Lateral | L wrist plain film

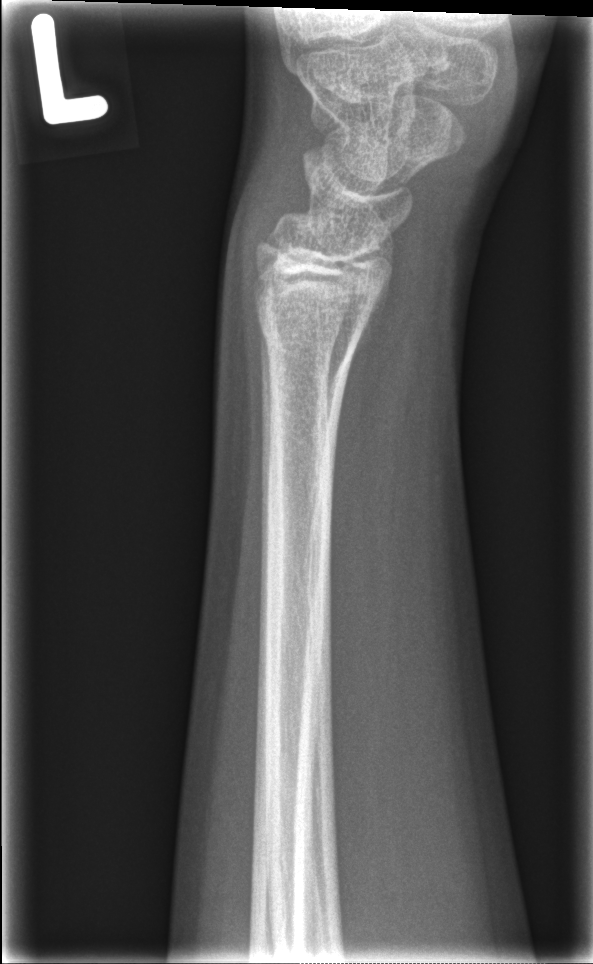

Bounding boxes in image-pixel xyxy.
One bone variant at 243,243,384,355.
Fracture identified at 252,297,368,356.